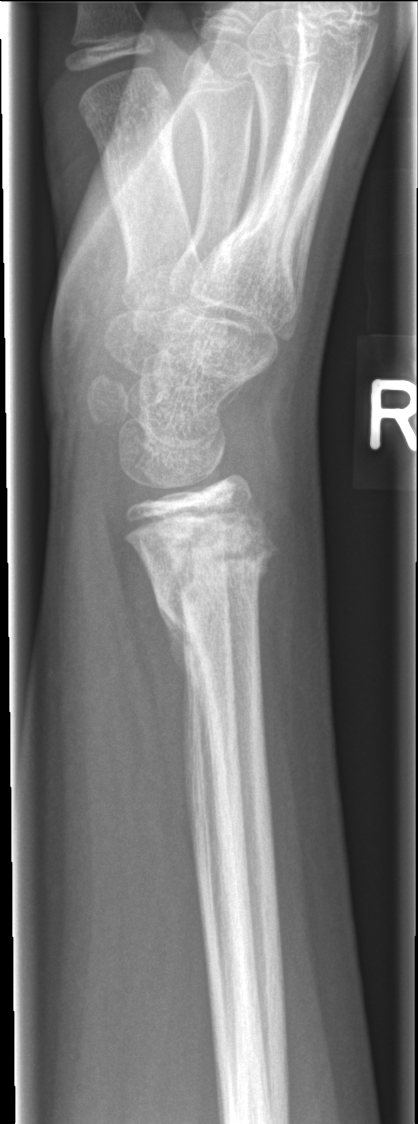
Lateral view | right wrist plain film | 418 x 1124 px —
FINDINGS: (pixel coordinates, top-left origin, xyxy) Bone fracture — (left=139, top=508, right=282, bottom=685). Osteopenia. Periosteal new bone identified at (left=153, top=587, right=210, bottom=739).